Left wrist X-ray, posteroanterior, in cast, 661 by 984 pixels — 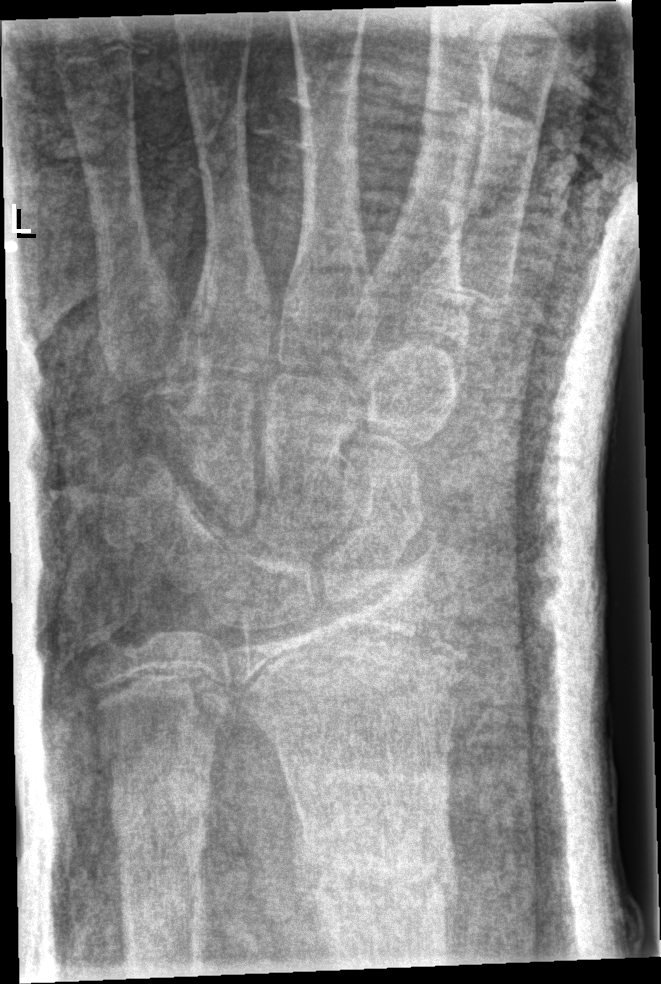
FINDINGS — AO code 23-M/3.1. Fracture: bbox(289, 820, 466, 926) bbox(106, 766, 218, 851).